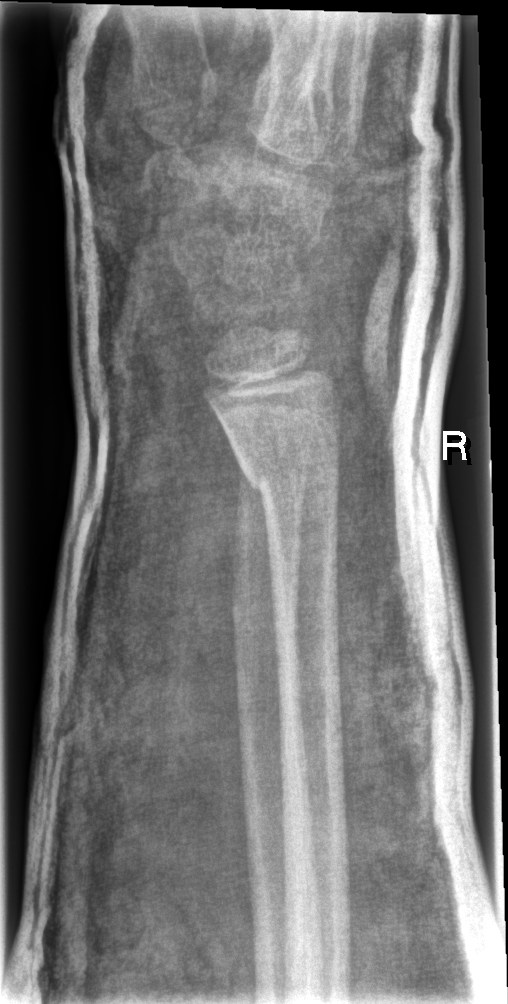 Rt wrist plain film · lat projection
Findings: (bounding boxes in image-pixel xyxy) Fracture identified at (left=234, top=438, right=344, bottom=514). AO code 23-M/2.1.